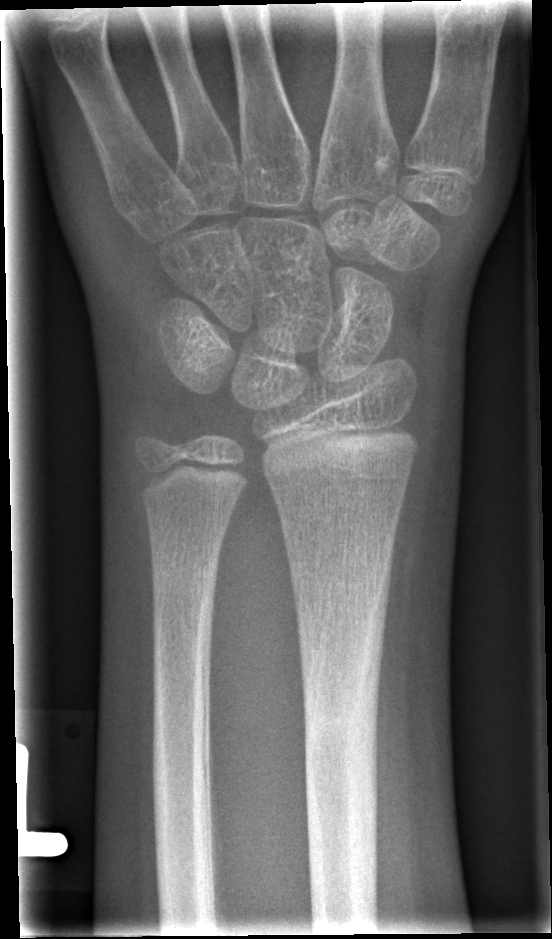 Lt wrist plain film · posteroanterior view · female, 7.8 yo · subsequent exam.
Two fractures at 302 562 392 910
  147 538 226 608.